Left wrist radiograph | lateral | 80.5 mm image width —

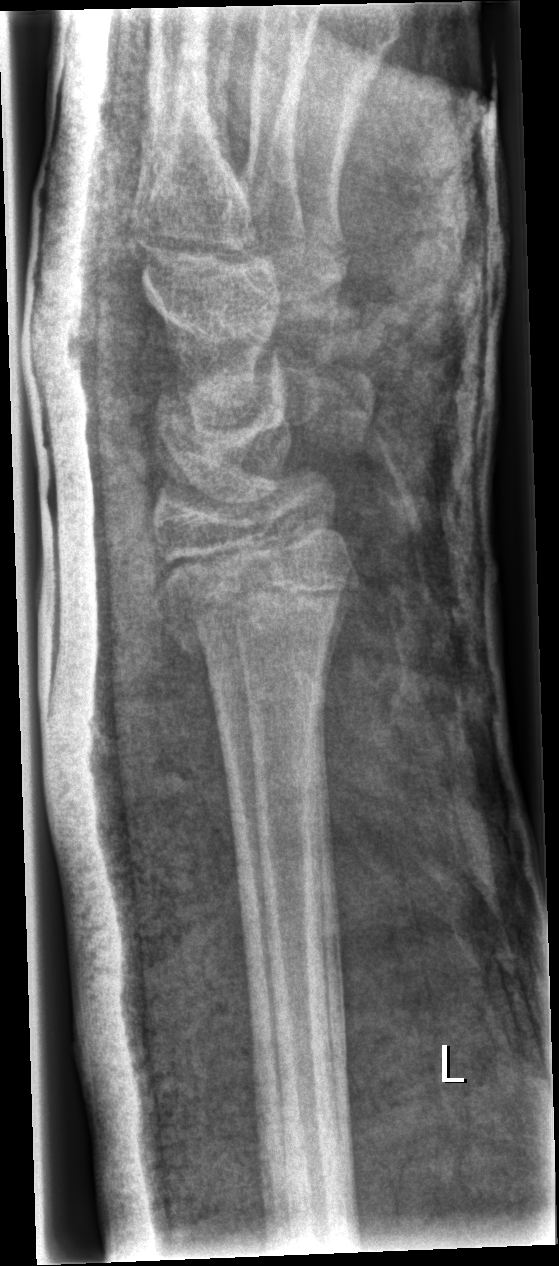
Fx: 147,509,363,670